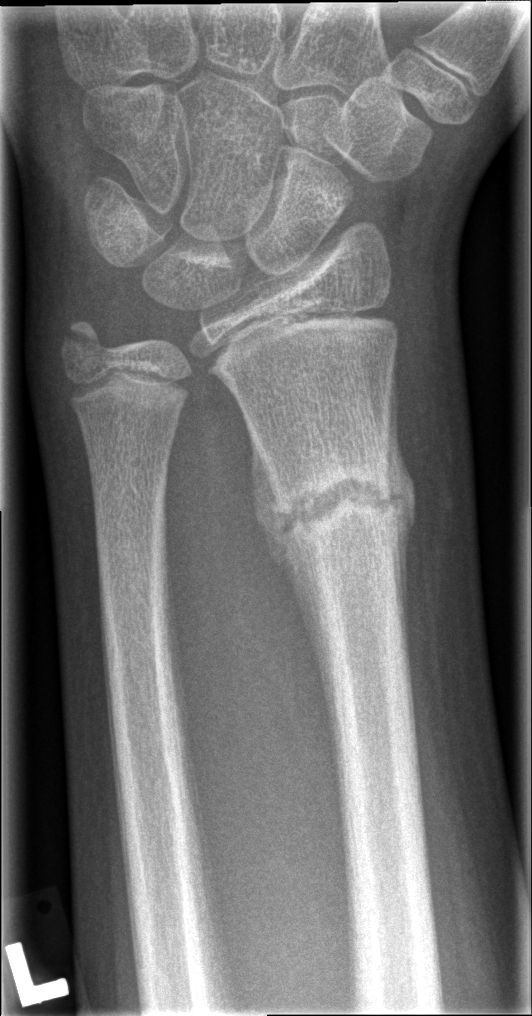 PA view; Lt wrist radiograph.
(boxes as x1,y1,x2,y2 (top-left / bottom-right, pixel units))
fracture = 2 @ 269 449 406 552; 53 310 117 372
osteopenia = present
periosteal new bone = 248 430 344 786
  384 355 418 651